Right wrist X-ray | PA view | 14.3y M | subsequent exam | imaged through cast —
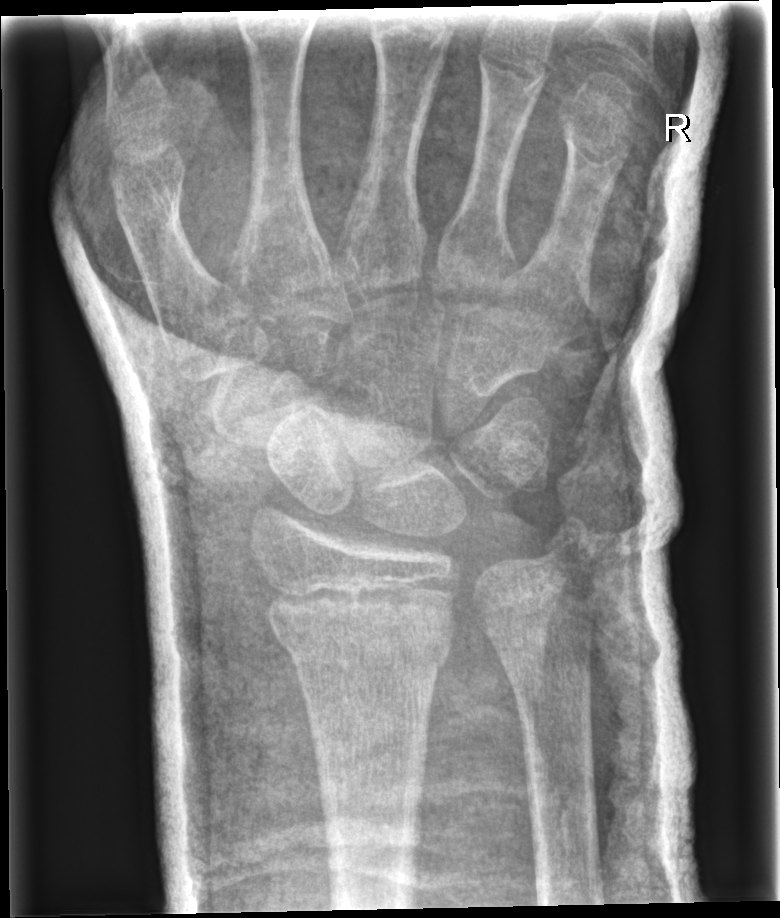 (bounding boxes in image-pixel xyxy)
Fracture = 2 @ [x1=271, y1=609, x2=455, y2=675] [x1=534, y1=505, x2=602, y2=569]